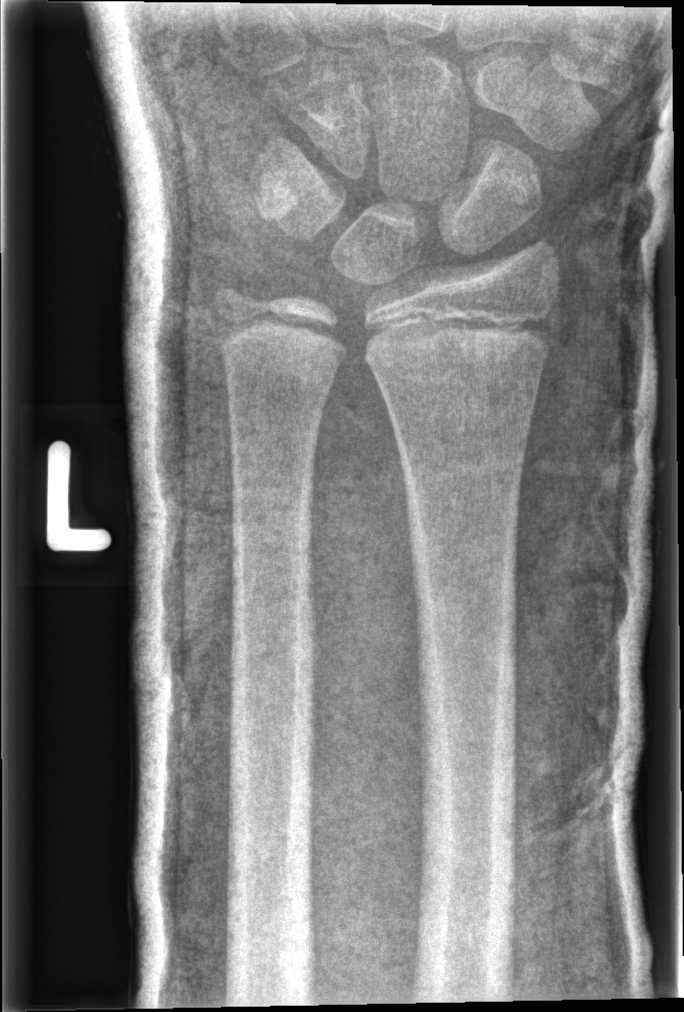
Lt wrist X-ray; AP; pediatric patient (male, age 11.4); subsequent exam:
{
  "fracture": "present but not clearly seen in this view",
  "ao": "23r-E/1"
}